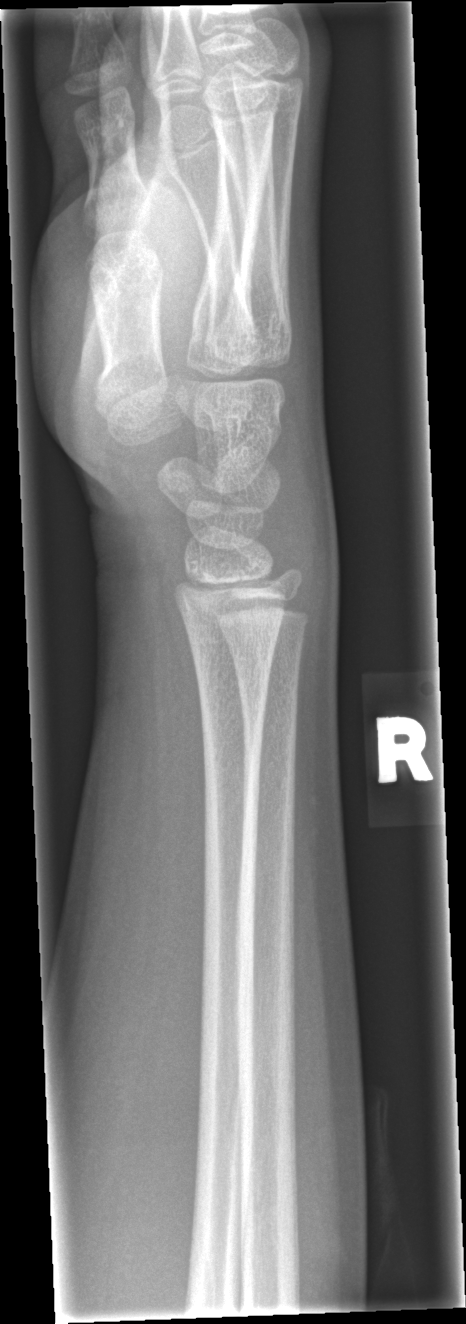 Rt wrist plain film · lat projection · female, 7.7 yo · image 67.1 mm wide:
{"fracture": "none labeled"}